Left pediatric wrist radiograph, lat view, female, 7 yo, imaged through cast, Siemens.
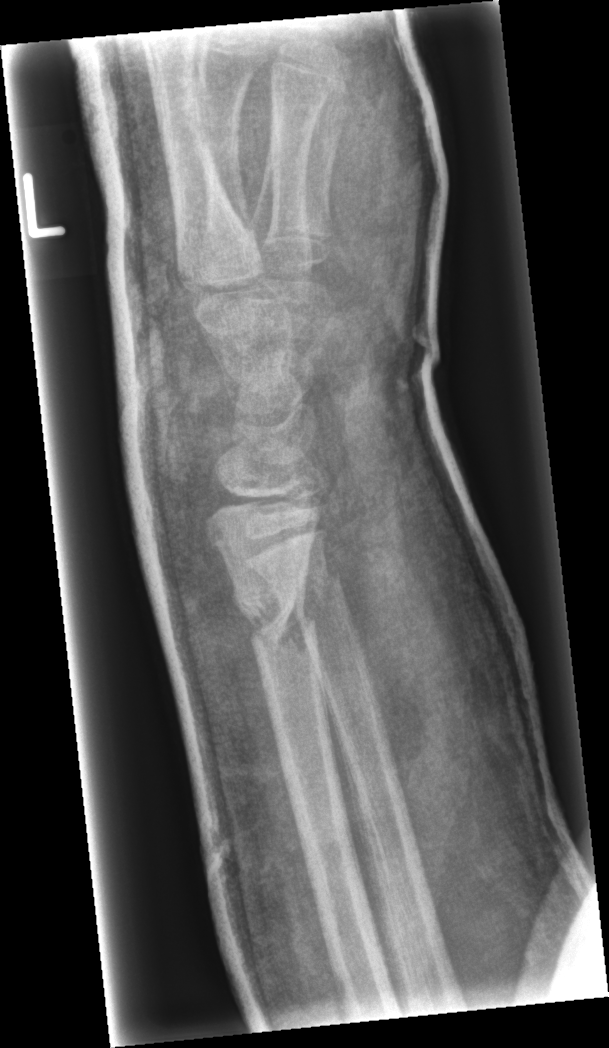 (bounding boxes in image-pixel xyxy)
Fracture: [233, 588, 318, 644], [295, 565, 346, 628]